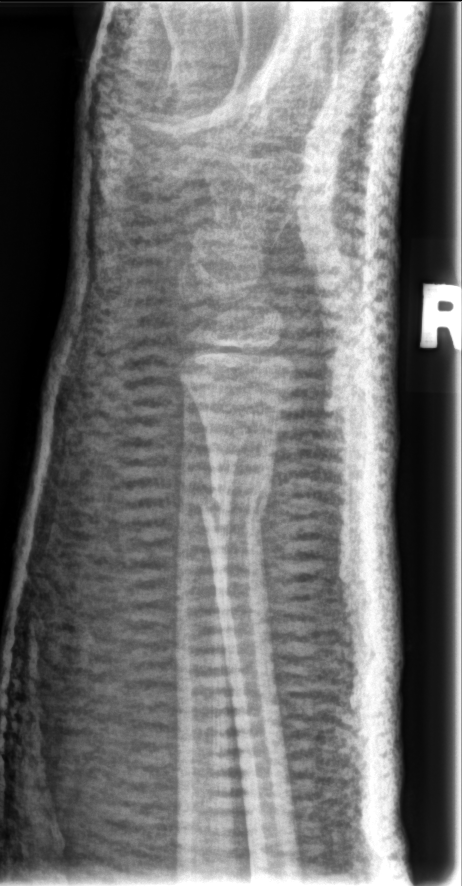

Plain radiograph of the wrist; lat view; imaged through cast.
fracture = 1 @ (left=196, top=472, right=276, bottom=543)
AO classification = 23r-M/3.1; 23u-M/2.1